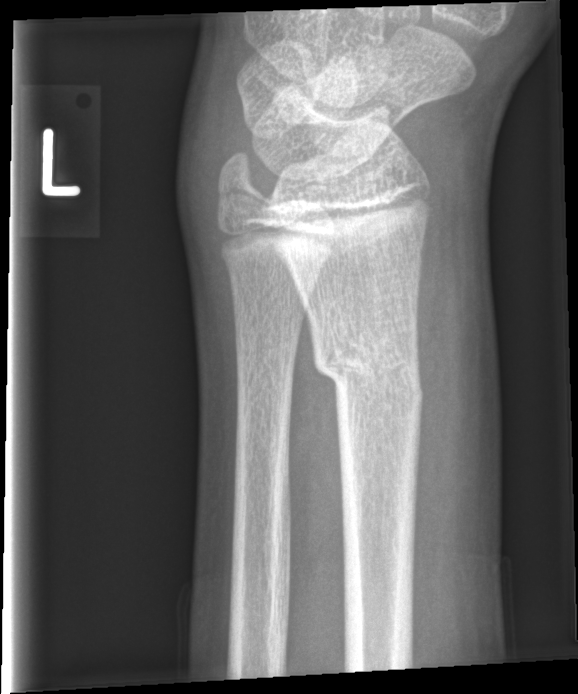 L wrist X-ray; obl; 578x694
Bone fracture identified at 315,334,428,420 | 213,149,278,209.